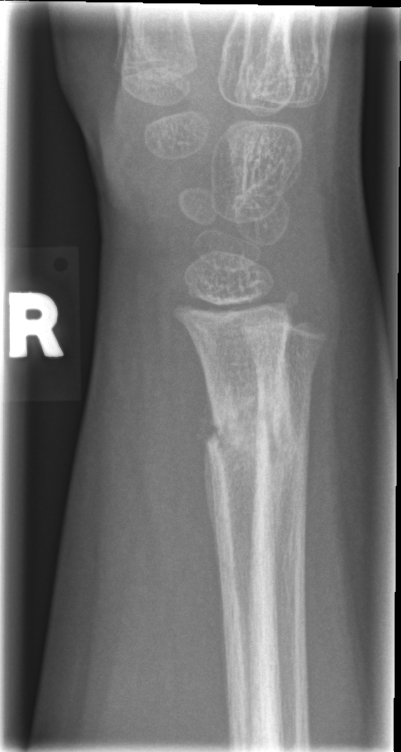
Right wrist plain radiograph of the wrist, oblique projection
Osteopenia.
Bone fracture — 199,401,296,470.
Three periosteal thickening at 262,390,296,571 | 194,393,221,593 | 195,382,220,572.